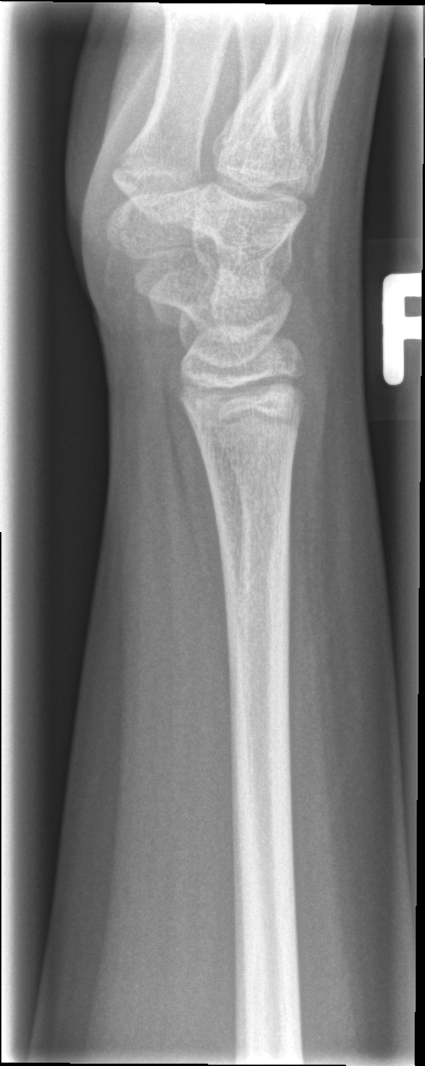

Lateral projection, right wrist XR, initial study, 425 x 1066 px
fracture = none labeled